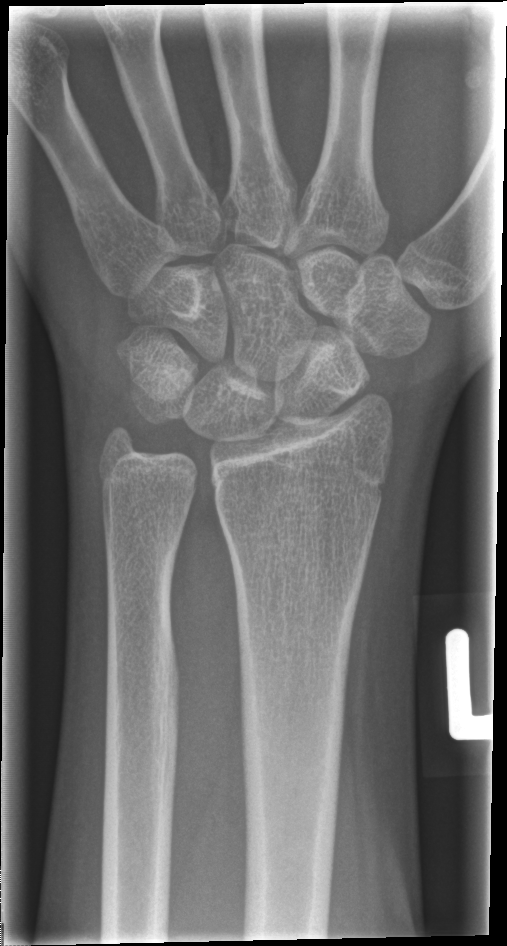 Frontal, Lt pediatric wrist radiograph, 16.2y F —
No fracture annotation.